PA view · right wrist pediatric wrist radiograph · pediatric patient (boy, age 9.5) · image width 121.5 mm —

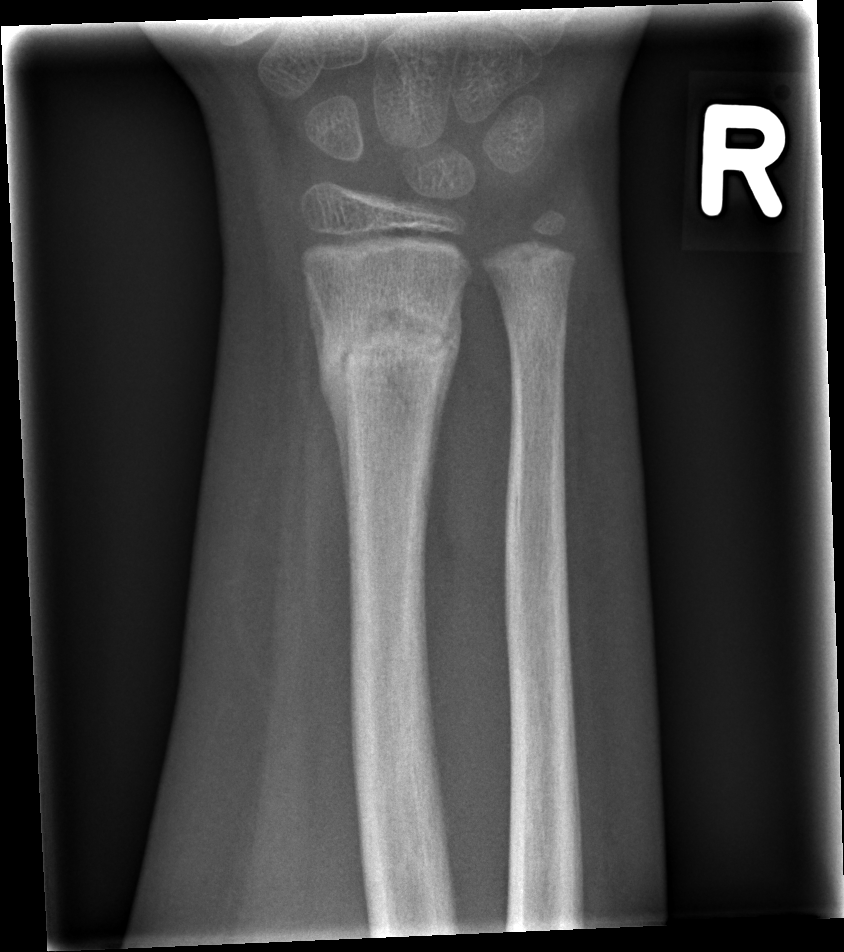
Findings: (coordinates are [x1, y1, x2, y2] in image pixels) Fx — 319 285 461 401; 498 281 573 357. Osteopenia. Two periosteal reaction at 309 297 350 526; 427 284 465 519.